Right pediatric wrist radiograph | lateral | age 8.5 y, girl | image width 77.2 mm. 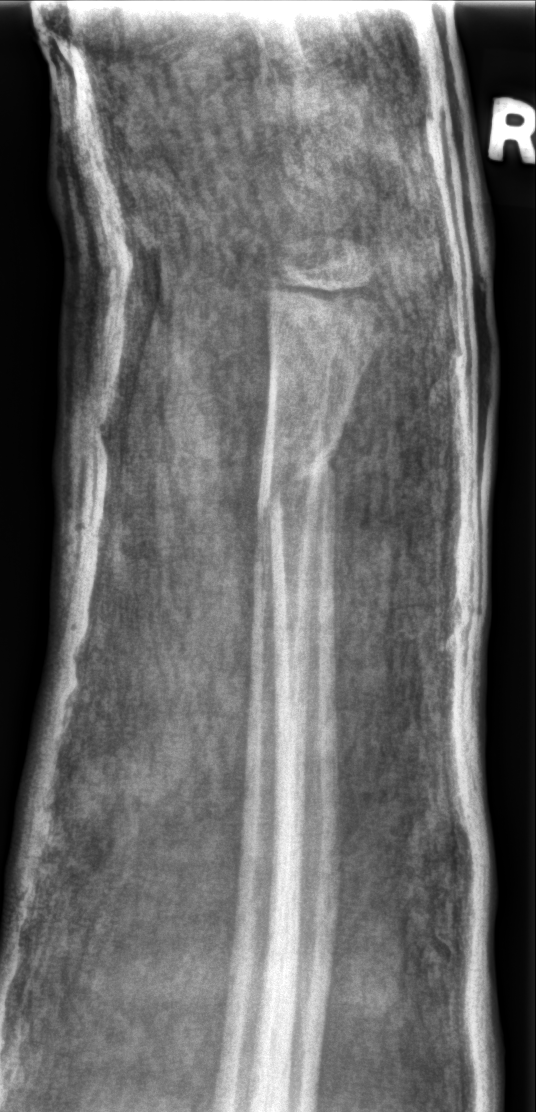

Q: Is there a fracture?
A: Fracture: 251,428,344,543